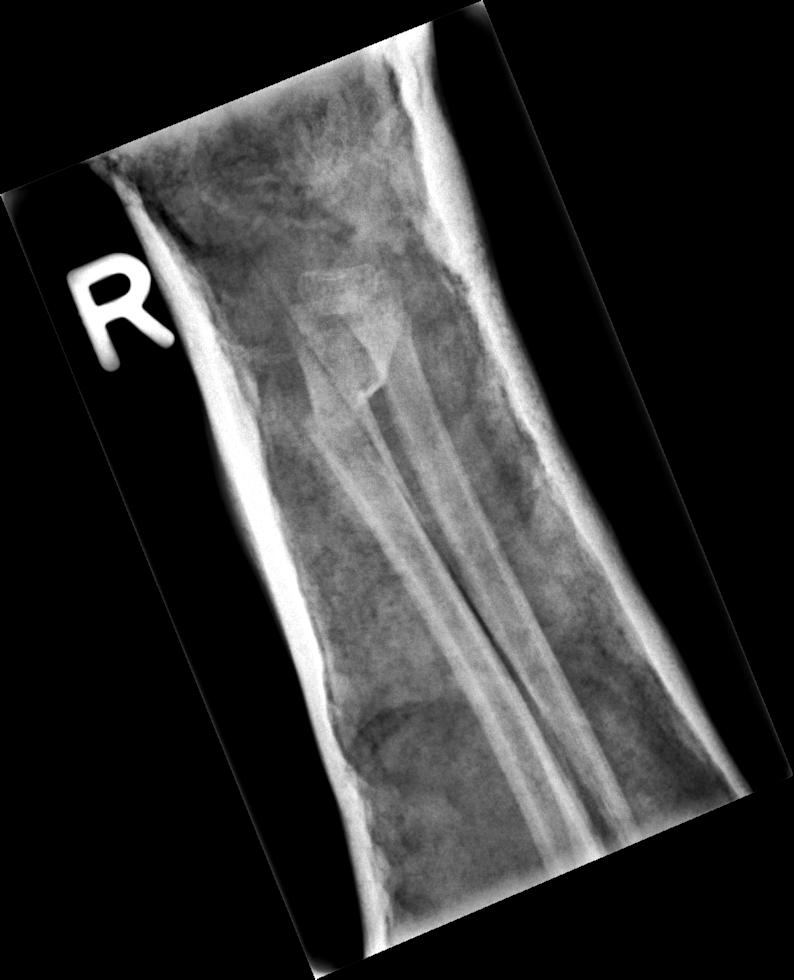
Rt wrist radiograph | lateral projection | follow-up study | imaged through cast | image size 794x980
(bounding boxes in image-pixel xyxy)
Fx: 2 @ bbox(293, 363, 392, 445) bbox(354, 307, 414, 351)